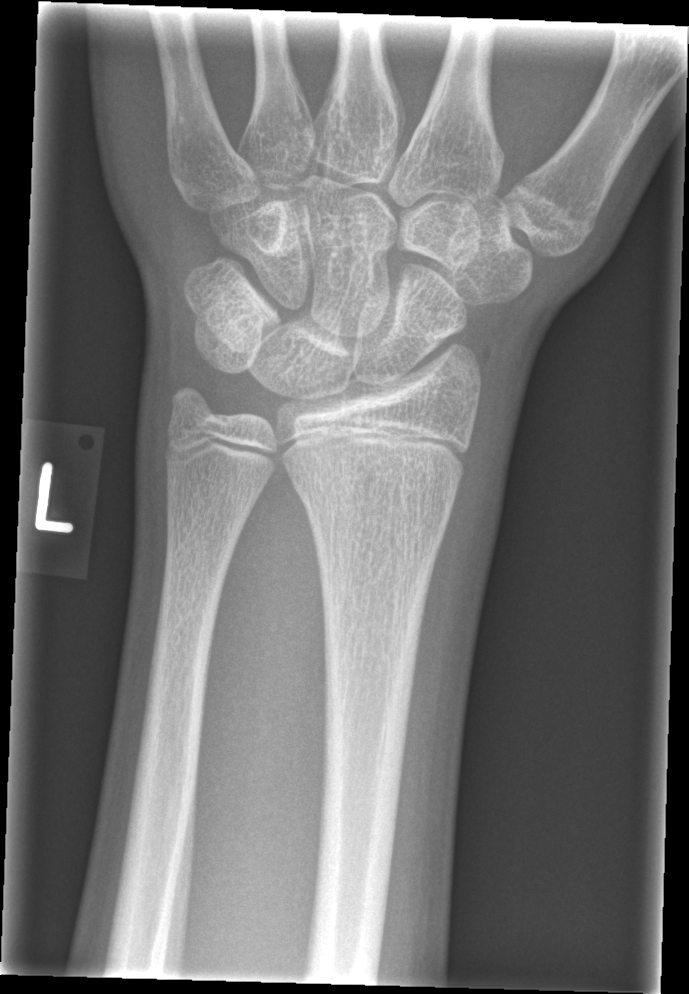

AP view, Lt wrist radiograph, Siemens —
Fracture classified AO/OTA 23r-M/2.1.
Fx: present but not clearly seen in this view.